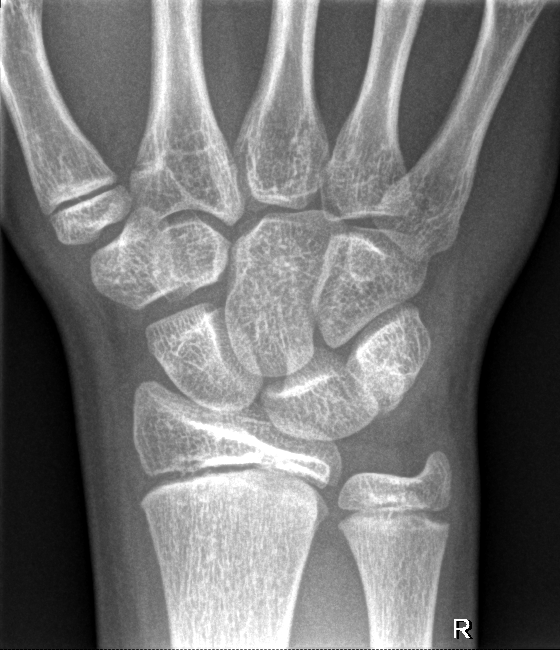 Frontal | right wrist XR | age 11.9 y, boy | acquired on Siemens —
Q: Locate any fractures.
A: Fx: none